Right wrist X-ray · PA · male, 7.4 yo · follow-up study · imaged through cast · detector: Siemens · 528x940 — 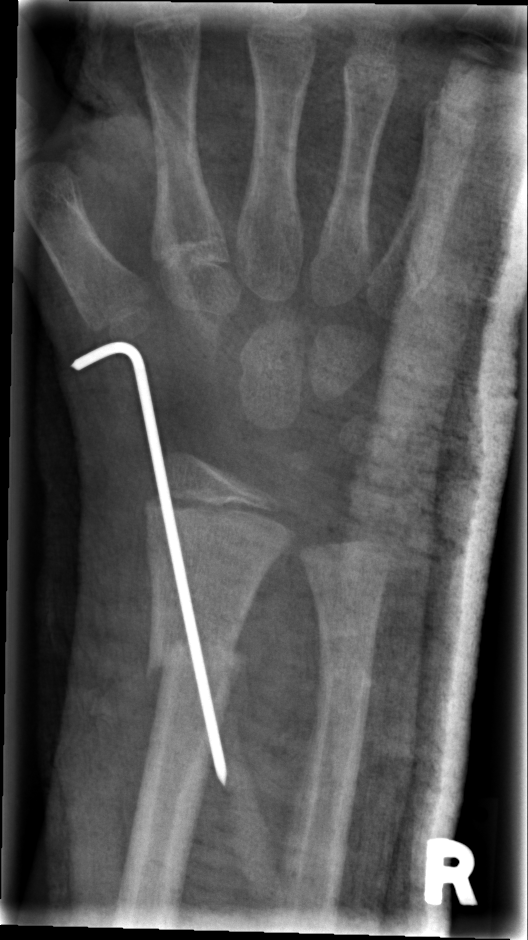

Q: Locate any fractures.
A: Fractures — [x1=144, y1=625, x2=247, y2=691], [x1=315, y1=653, x2=375, y2=703]
Q: What is the AO/OTA classification?
A: AO/OTA classification: 23-M/3.1
Q: Is there any metallic hardware?
A: Metallic hardware — [x1=67, y1=334, x2=230, y2=789]